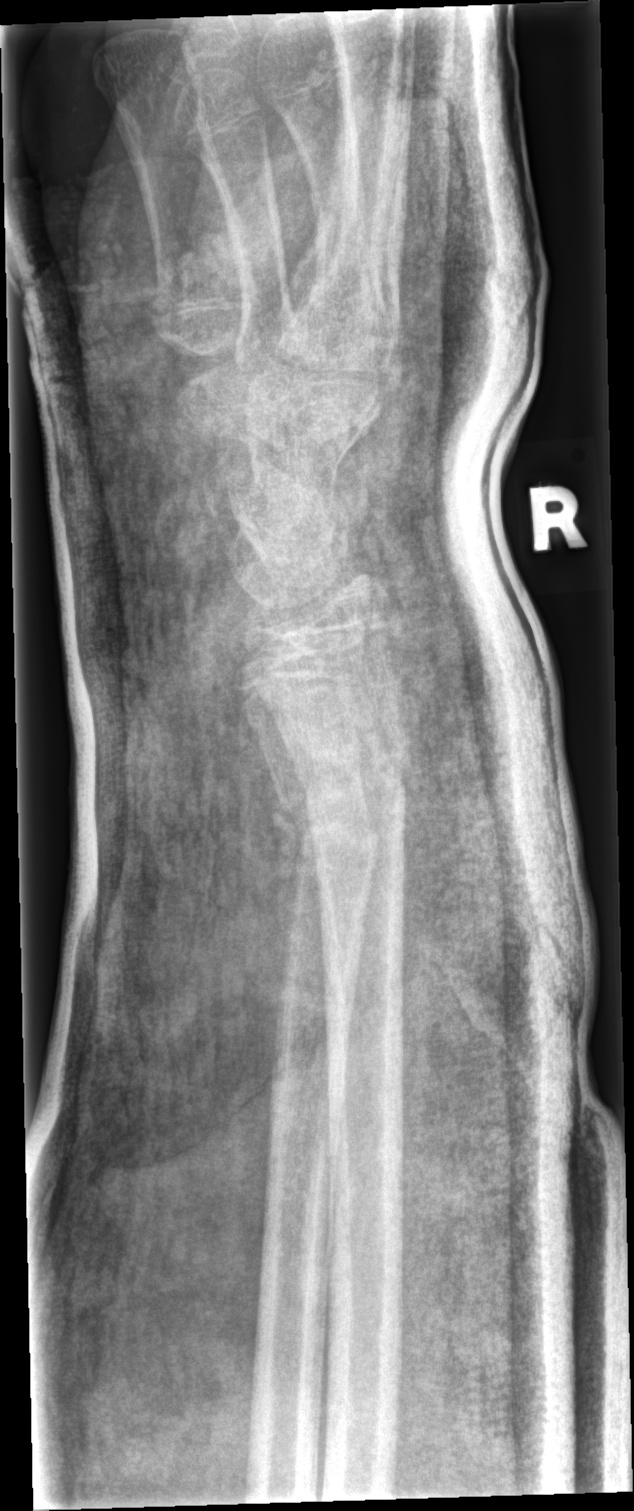 Lat projection, Rt plain radiograph of the wrist, age 16.4 y, male, cast in situ, detector: Siemens:
AO/OTA = 23-M/3.1; 23u-E/7
bone fracture = 1 @ (261, 721, 416, 847)